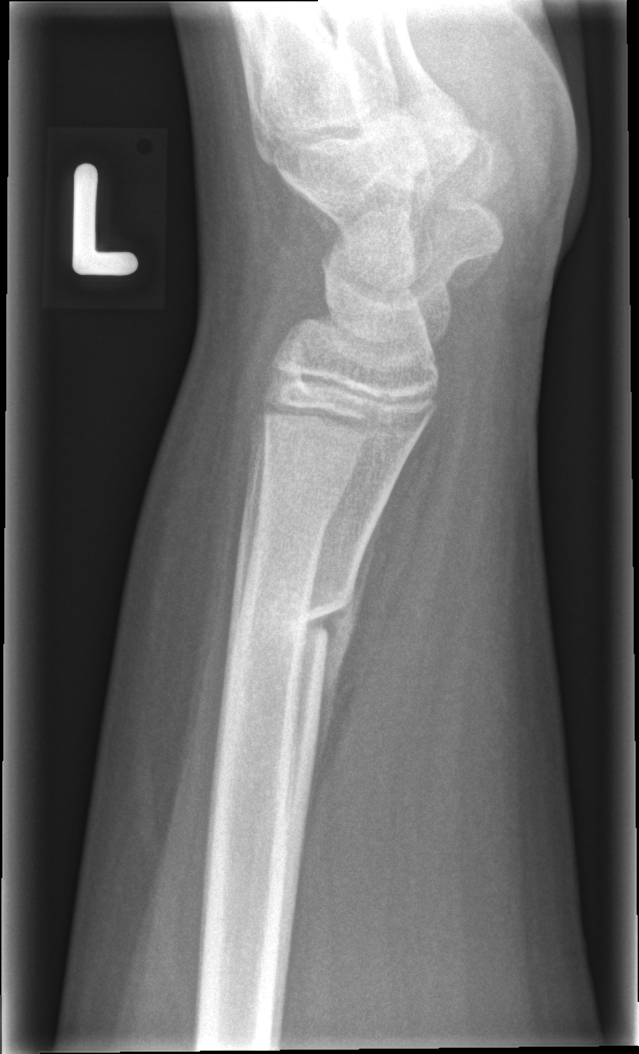
Lateral view · left wrist pediatric wrist radiograph · 13.1-year-old male · follow-up study · detector: Siemens · image width 92.0 mm.
Q: Any periosteal thickening?
A: Periosteal new bone: bbox(304, 496, 386, 822)
Q: Is there a fracture?
A: Fracture — bbox(225, 576, 359, 651)